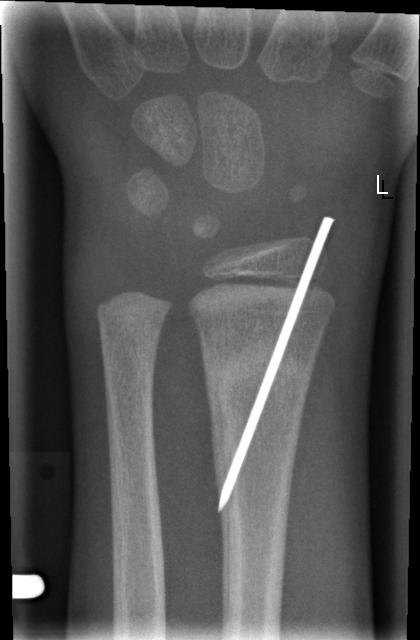
Posteroanterior view | left wrist XR.
Coordinates are [x1, y1, x2, y2] in image pixels. AO/OTA classification: 23r-M/3.1. Metal identified at <214,212>-<338,513>. Fracture — <200,337>-<315,401>.